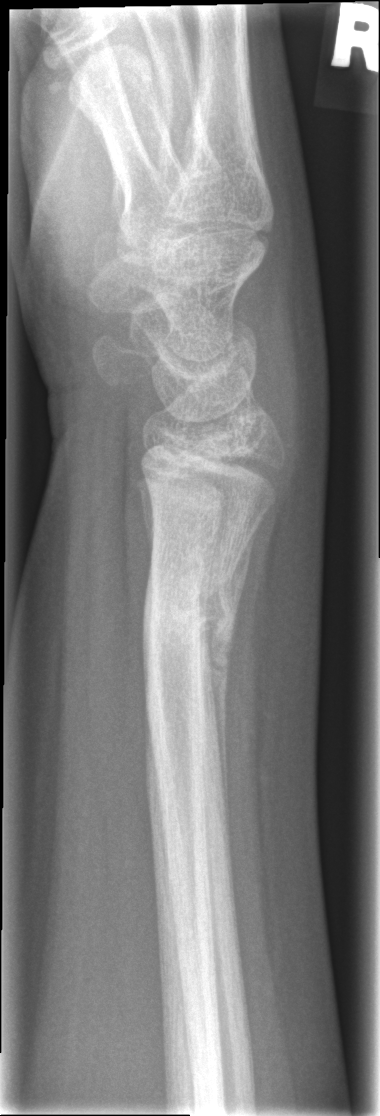

Lateral view · right wrist X-ray.
Q: Any fracture seen?
A: Fracture — [x1=139, y1=602, x2=240, y2=710]
Q: Locate any periosteal reaction.
A: Periosteal new bone identified at [x1=210, y1=540, x2=251, y2=798]
Q: Is there osteopenia?
A: Decreased bone density (osteopenia)
Q: AO code?
A: Fracture classified AO/OTA 23r-M/3.1; 23u-M/2.1; 23u-E/7